Rt wrist radiograph; lat; age 9.2 y, girl

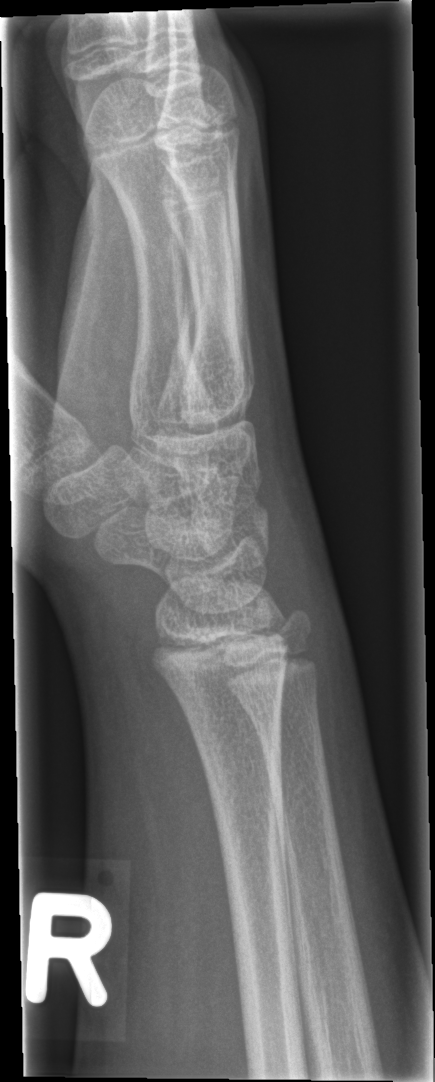

No fracture annotation.